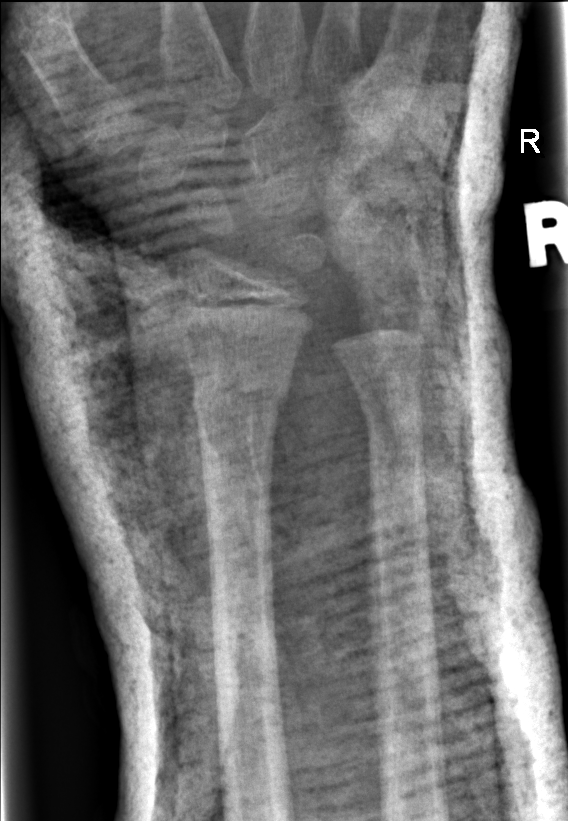
AP; right wrist radiograph; cast present
Fracture: [184, 362, 294, 441]; [355, 388, 428, 465].